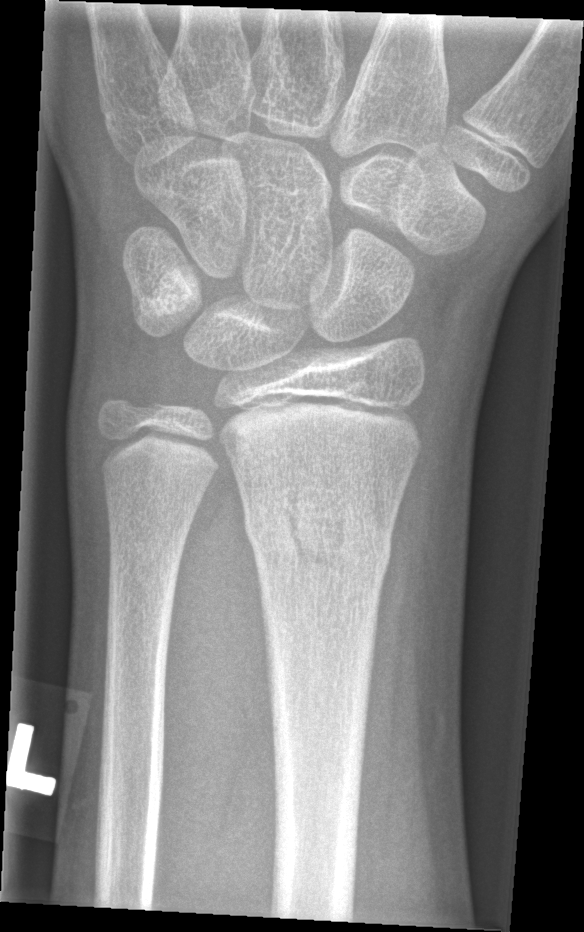

PA · left wrist X-ray · 10.6y M · 584 x 932 px —
bone fracture = 240 486 395 587
AO code = 23r-M/2.1